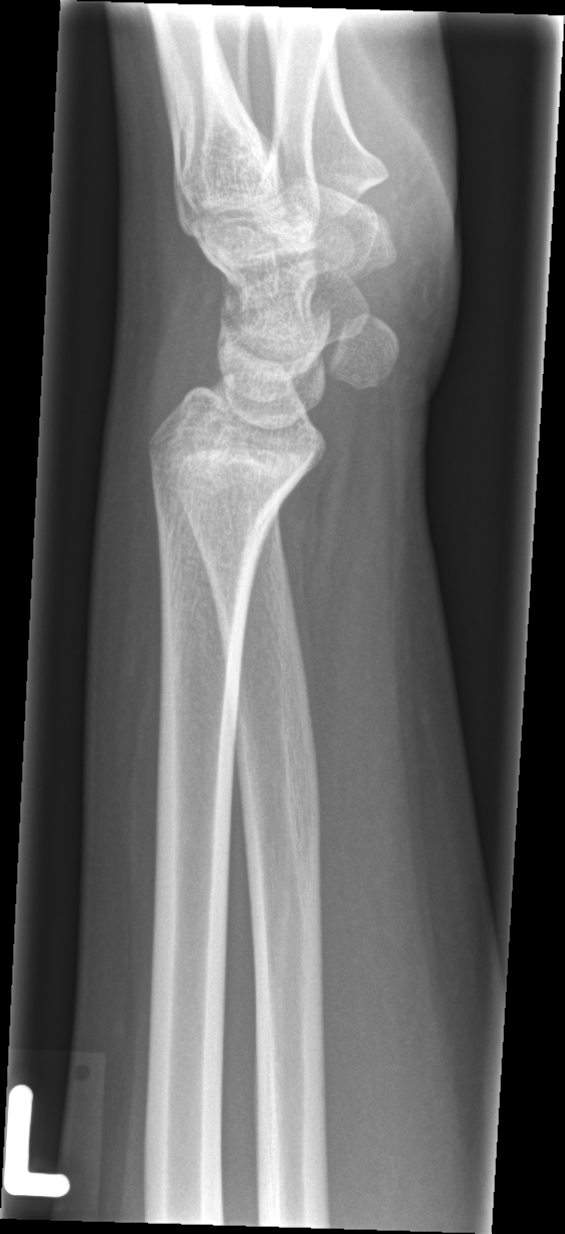

L wrist X-ray, lat view, follow-up —
Fracture: present but not clearly seen in this view.
AO/OTA classification: 23r-M/3.1; 23r-E/7.